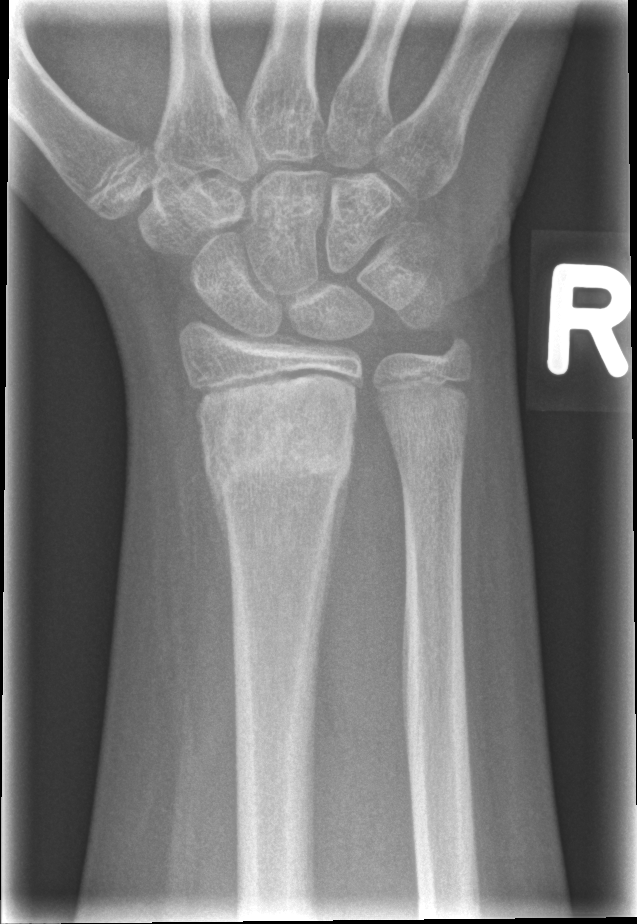
PA/AP projection, right pediatric wrist radiograph, image width 91.7 mm
AO code: 23r-M/3.1
Periosteal new bone: 2 @ <318,452>-<352,613>; <204,464>-<234,584>
Bone fracture: <199,392>-<361,510>